Lt plain radiograph of the wrist, AP, pediatric patient (boy, age 2.1), acquired on Siemens, 473 x 670 px. 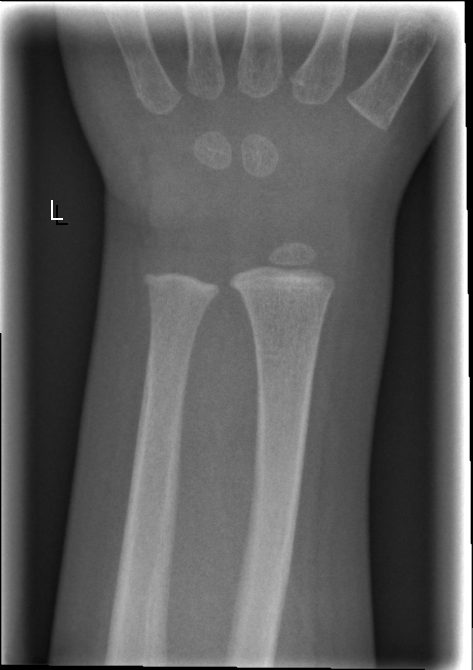
No fracture annotation.